Frontal view | left wrist plain film | female, 11.6 yo:

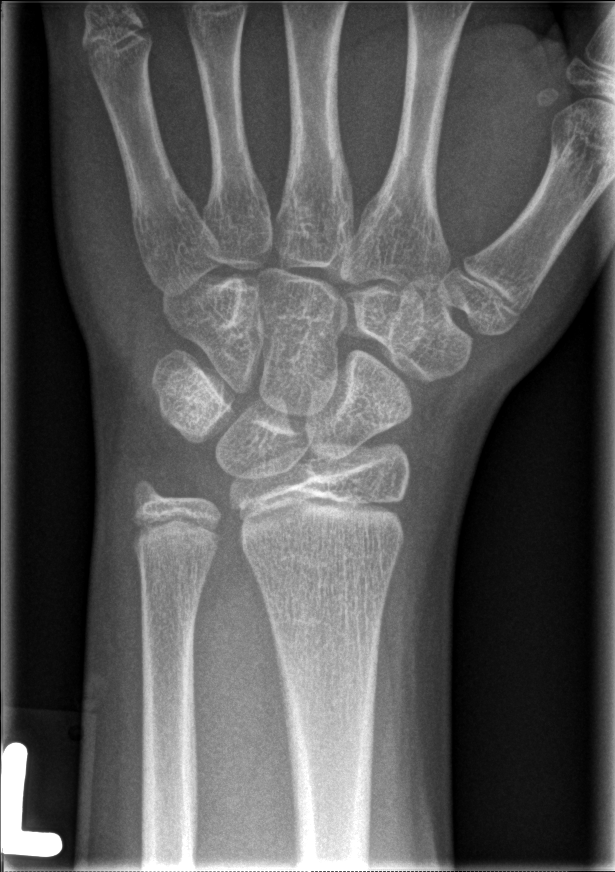 No fracture annotation.